PA/AP projection | left wrist X-ray | male, 9.1 yo — 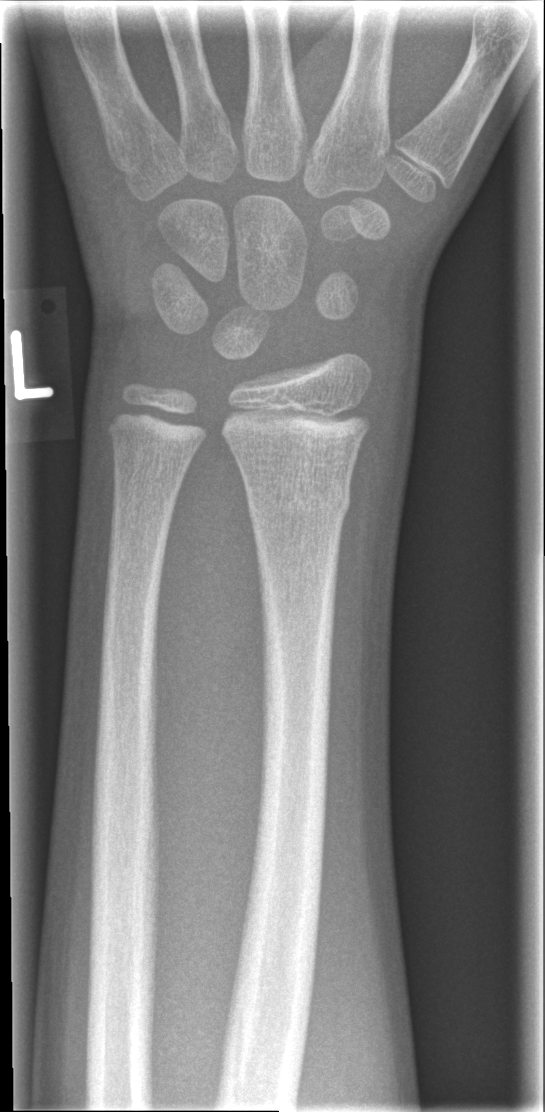 FINDINGS: Fracture classified AO/OTA 23r-M/2.1. One fracture at [246, 476, 355, 528].